AP view, right plain radiograph of the wrist, girl, 9.4 yo, initial study:
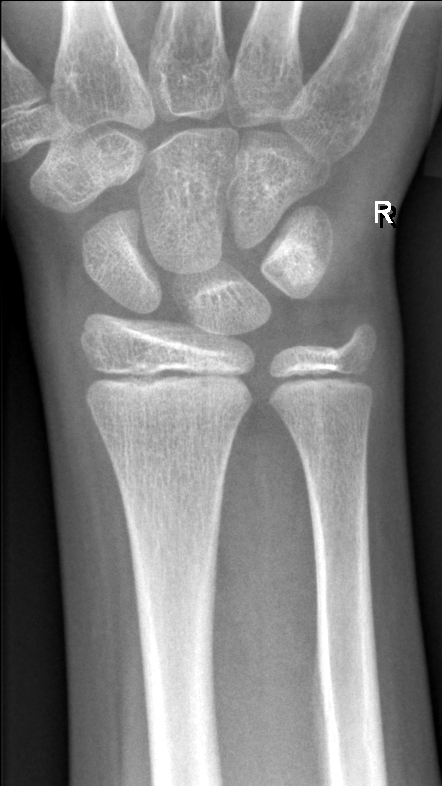
Findings: Fracture: present but not clearly seen in this view.